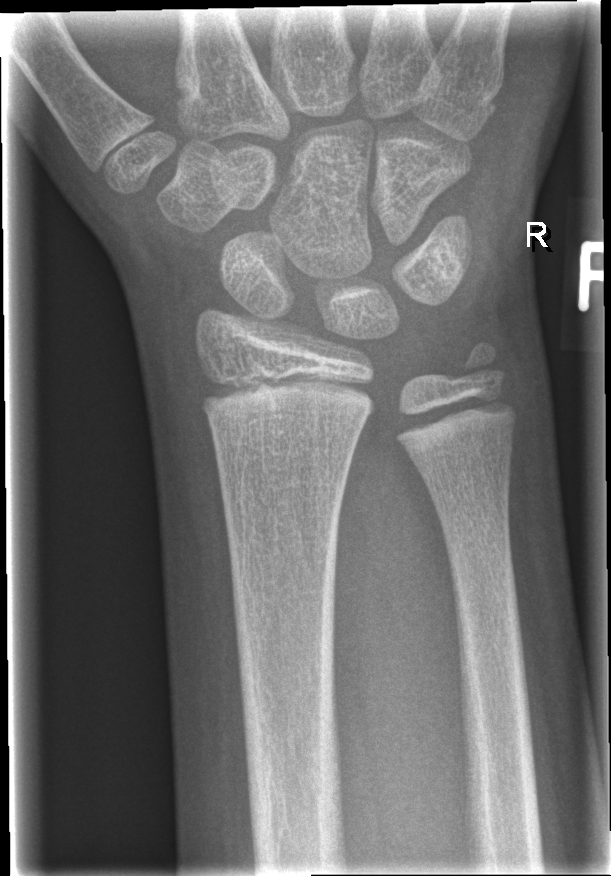 PA projection · R wrist X-ray · age 10.7 y, male · initial study · 611x876.
Fx: 1 @ <454,336>-<511,393>
AO classification: 23u-E/7